Lat projection · L plain radiograph of the wrist · female, 12.1 yo · Siemens:

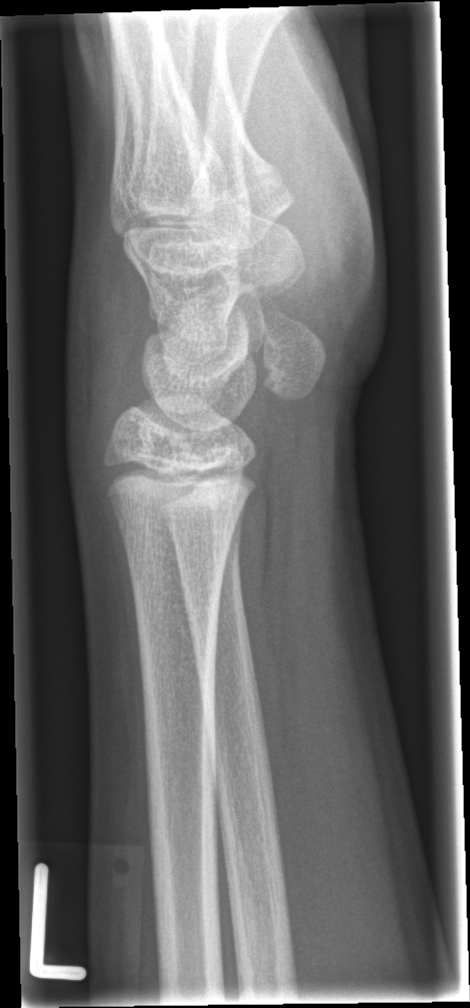
  fracture: none labeled